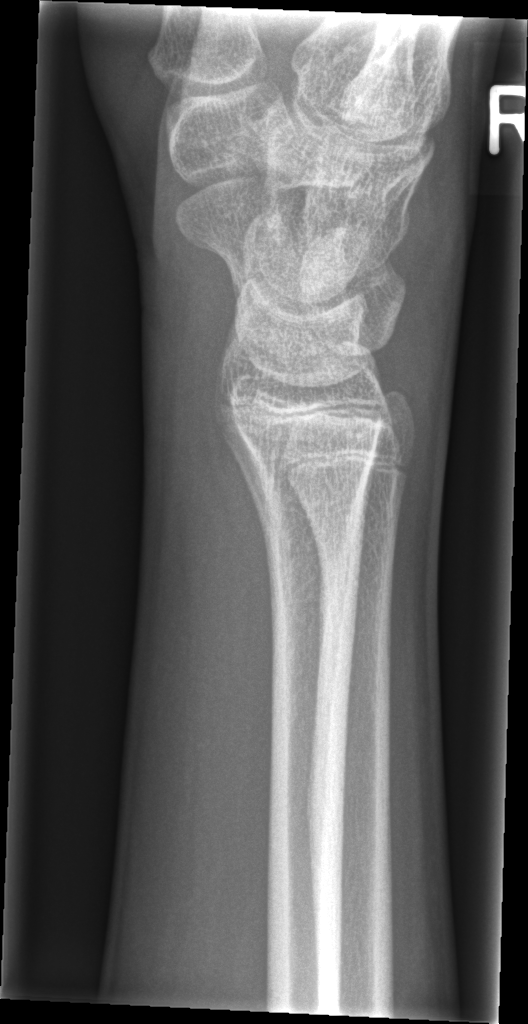
Rt wrist plain film · lateral projection · Siemens.
{
  "fracture": "none labeled"
}